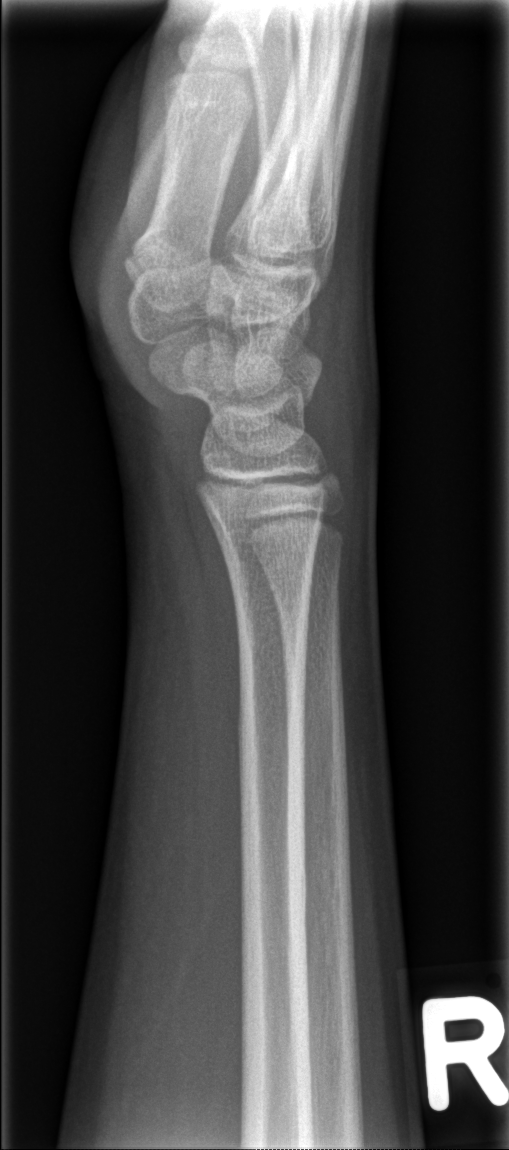

Lateral projection, right pediatric wrist radiograph, index exam, detector: Siemens, image 73.3 mm wide —
Fx = none labeled